AP, L wrist plain film, 6.6y F

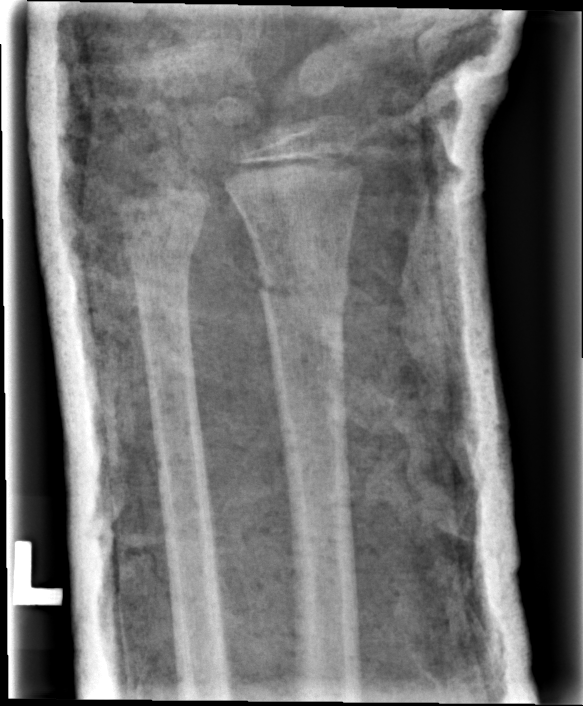

Q: AO code?
A: AO/OTA classification: 23r-M/3.1; 23u-M/2.1
Q: Is there a fracture?
A: Fracture: [x1=253, y1=255, x2=349, y2=314]; [x1=122, y1=229, x2=206, y2=275]